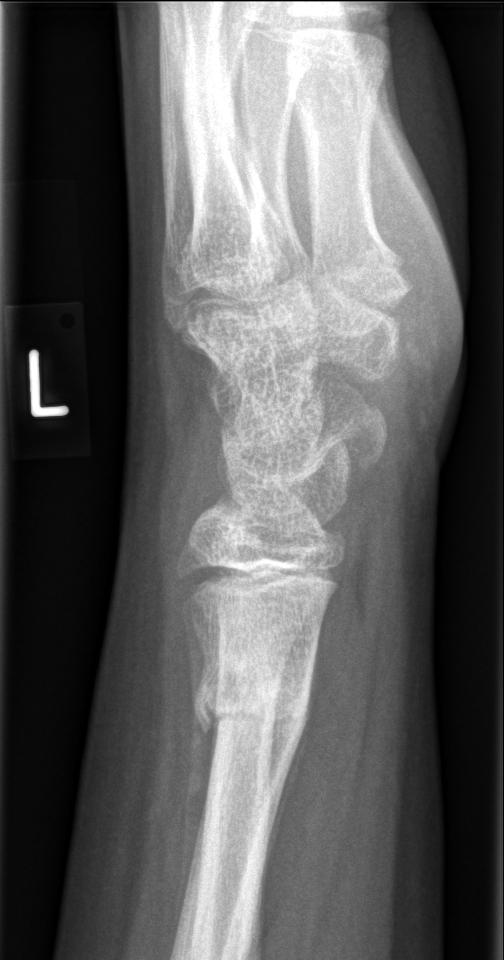

Left wrist XR; lateral; follow-up
Q: Bone density?
A: Decreased bone density (osteopenia)
Q: Is there periosteal reaction?
A: Periosteal reaction: (left=257, top=637, right=322, bottom=915), (left=170, top=612, right=217, bottom=956)
Q: Is there a fracture?
A: Bone fracture: (left=190, top=646, right=309, bottom=748)